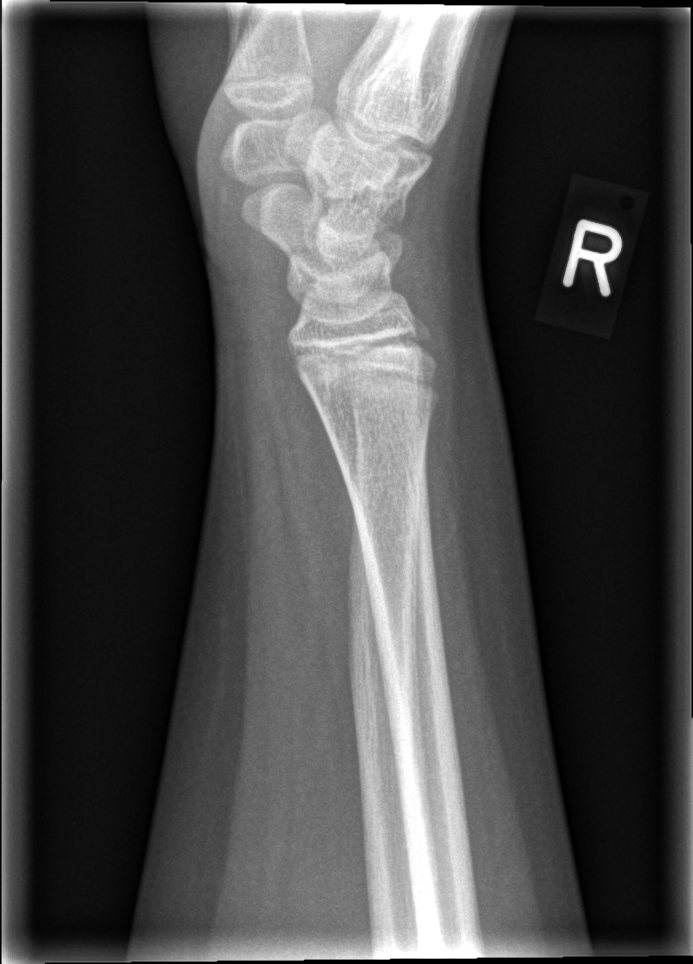
R wrist radiograph; lat projection.
{"fracture": "none labeled"}